Lat, left wrist X-ray:
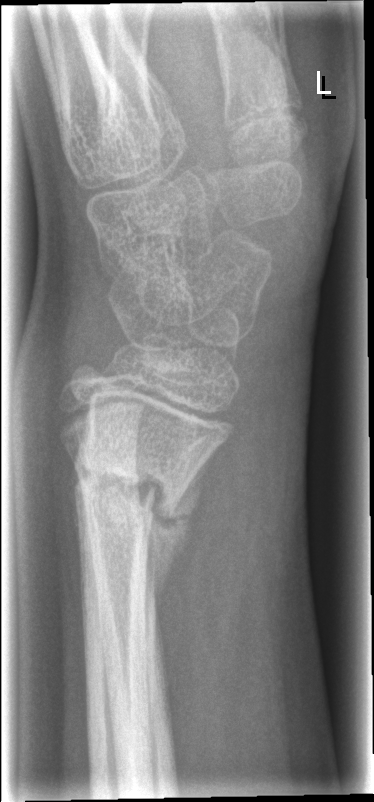
Periosteal thickening: 143,455,211,642. Osteopenia. Fracture identified at 70,449,191,532.